Posteroanterior, Lt wrist radiograph, pediatric patient (boy, age 13.3) —

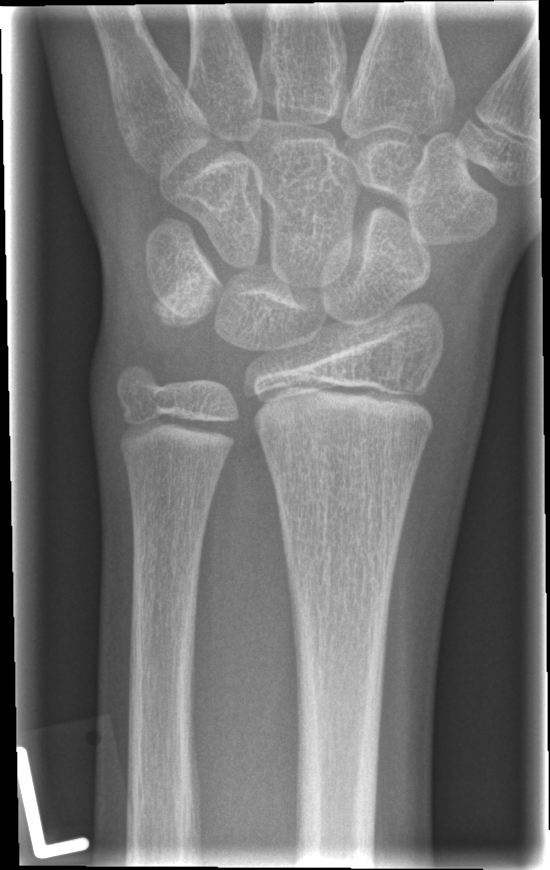
Fracture: none labeled